Lat projection · right wrist XR · pediatric patient (boy, age 4.3) · index exam 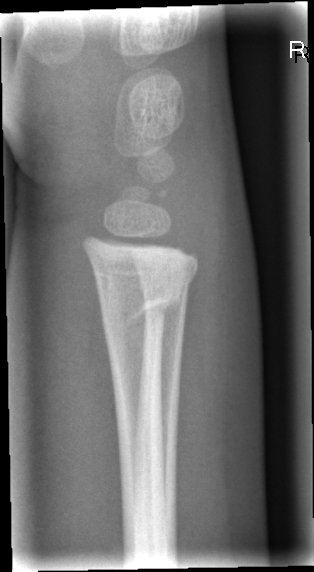
FINDINGS: Fracture identified at bbox(100, 281, 180, 326), bbox(129, 265, 198, 295). Fracture classified AO/OTA 23-M/2.1.